Left wrist X-ray | lateral projection | 424x841.

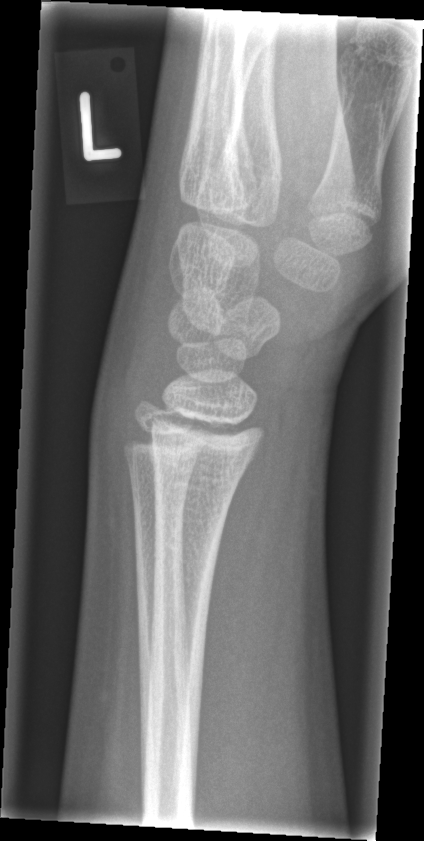

Fracture: none labeled.